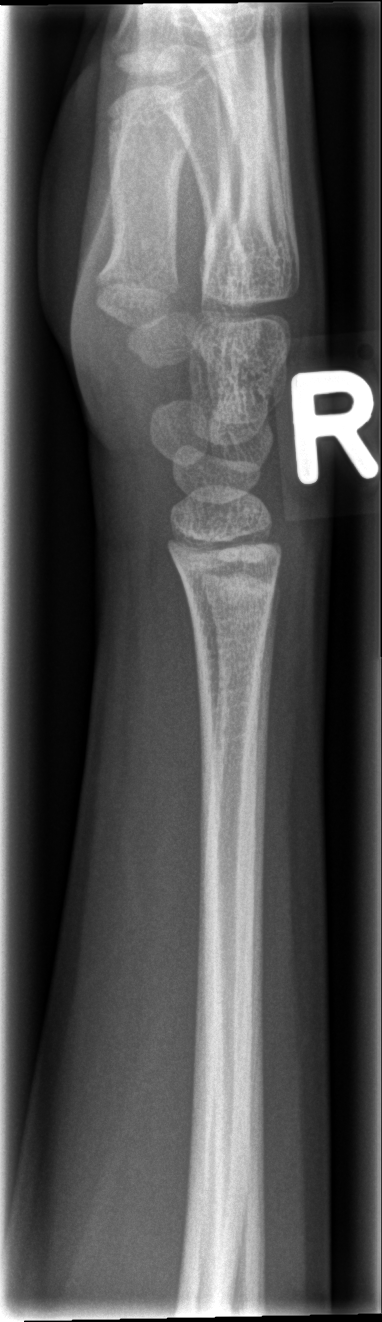

Rt wrist radiograph; lateral; 9.2y M; initial study.
fracture: none labeled